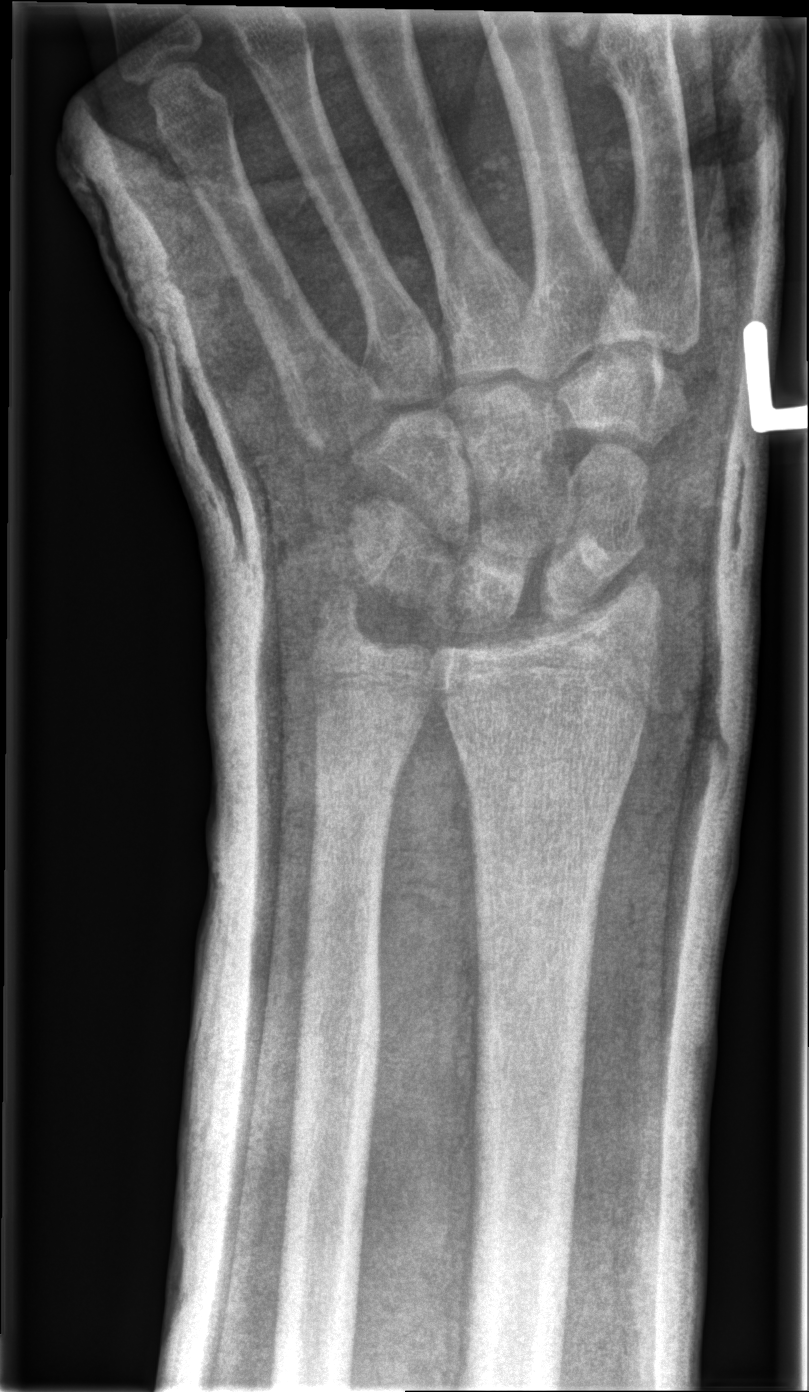

L plain radiograph of the wrist | AP view | 16.7-year-old male | subsequent exam | 809 x 1392 px
Findings: Fracture classified AO/OTA 23r-E/7. Fracture present, though not clearly seen in this view.